Rt wrist X-ray | lateral | pediatric patient (boy, age 12.7) | subsequent exam | cast in situ | 618 x 1237 px

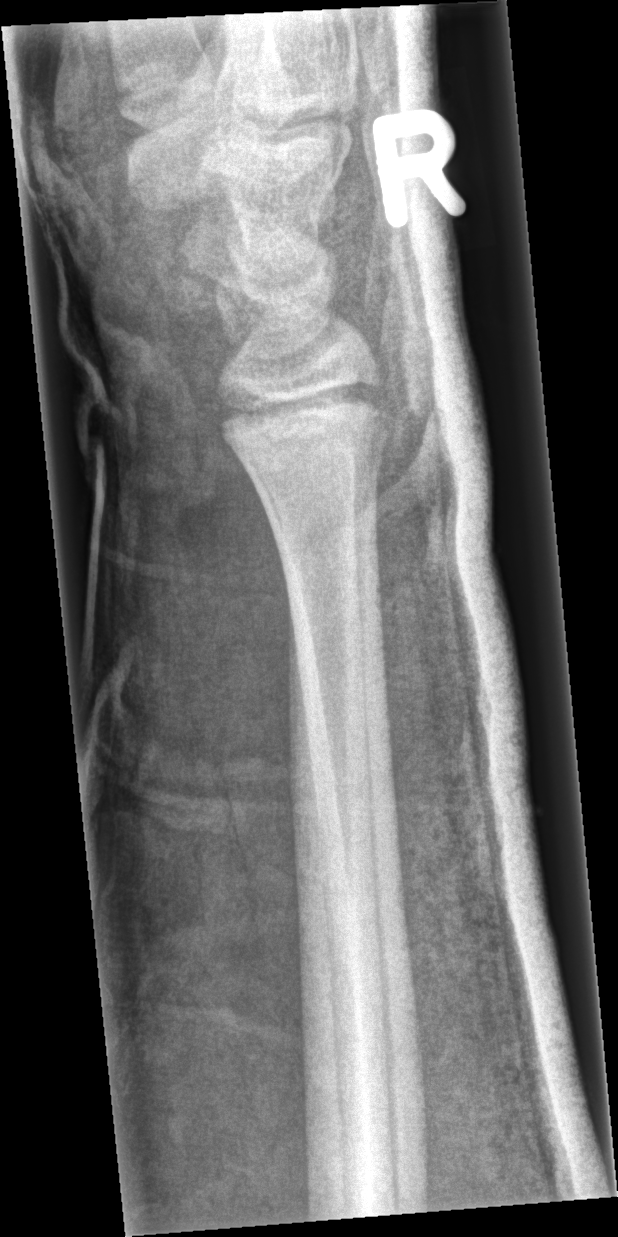 FINDINGS: Fx present but not clearly seen in this view.